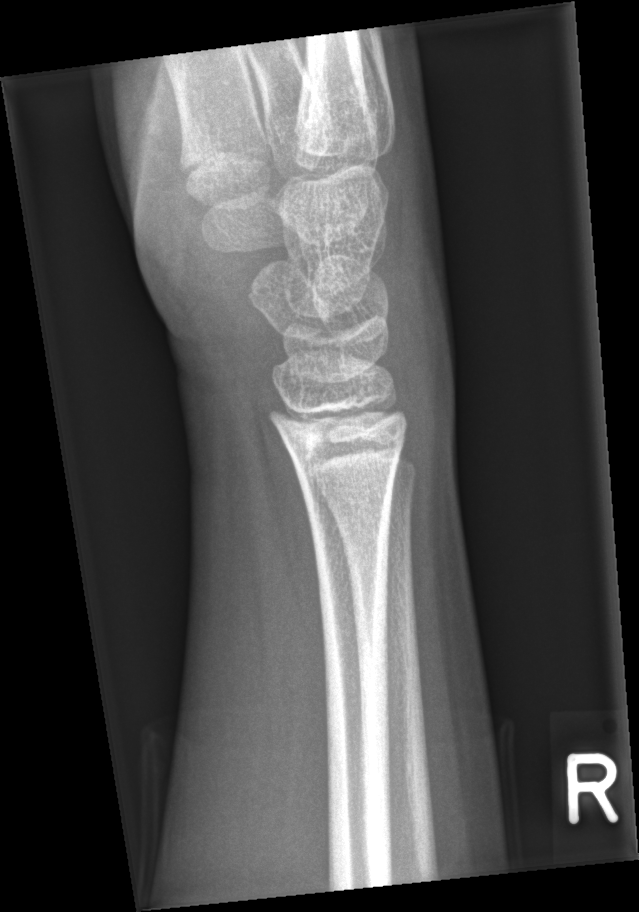

Lateral view · right wrist plain film · index exam · Siemens · image size 639x912
No Fx annotated.